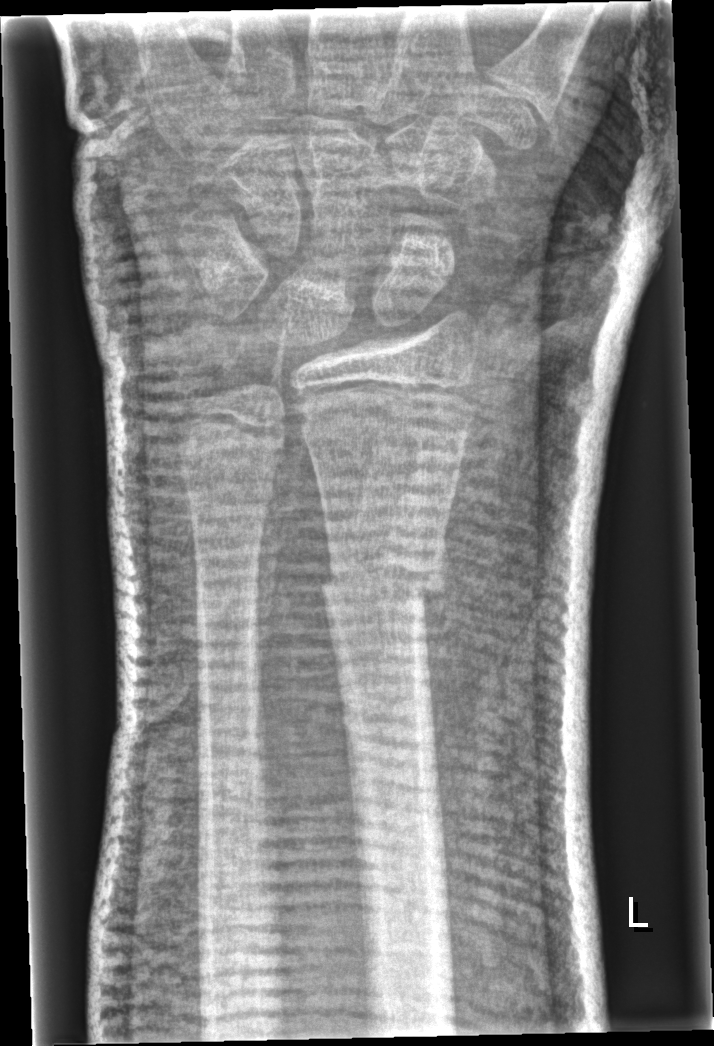 Left wrist XR · PA/AP · imaged through cast.
AO code 23r-M/3.1; 23u-M/2.1.
Bone fracture: <315,544>-<450,622>.